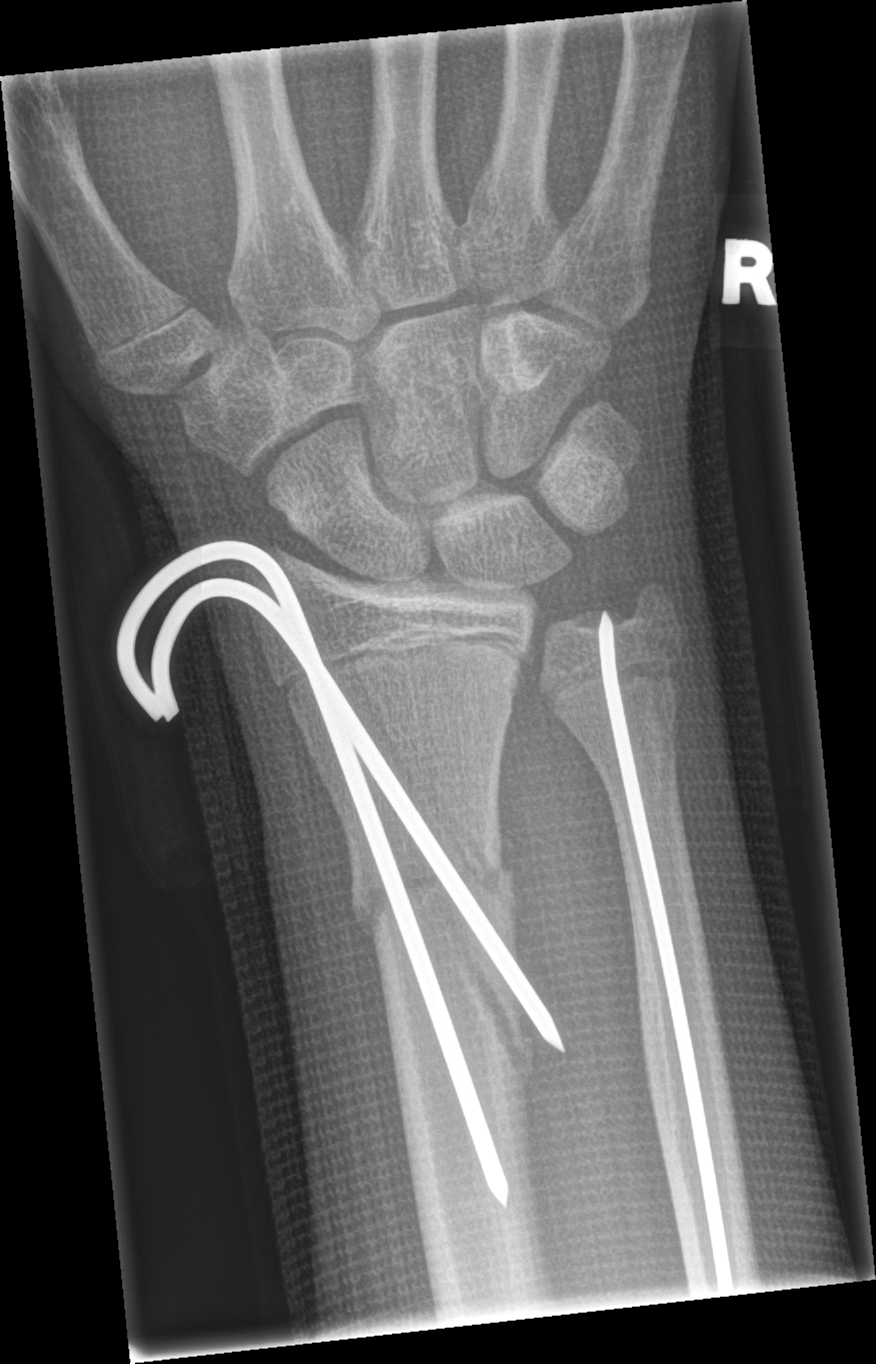

PA/AP; R plain radiograph of the wrist; cast present —
One Fx at <345,828>-<520,948>. Metallic hardware identified at <115,539>-<564,1206>, <606,609>-<738,1286>.